L plain radiograph of the wrist, PA/AP projection — 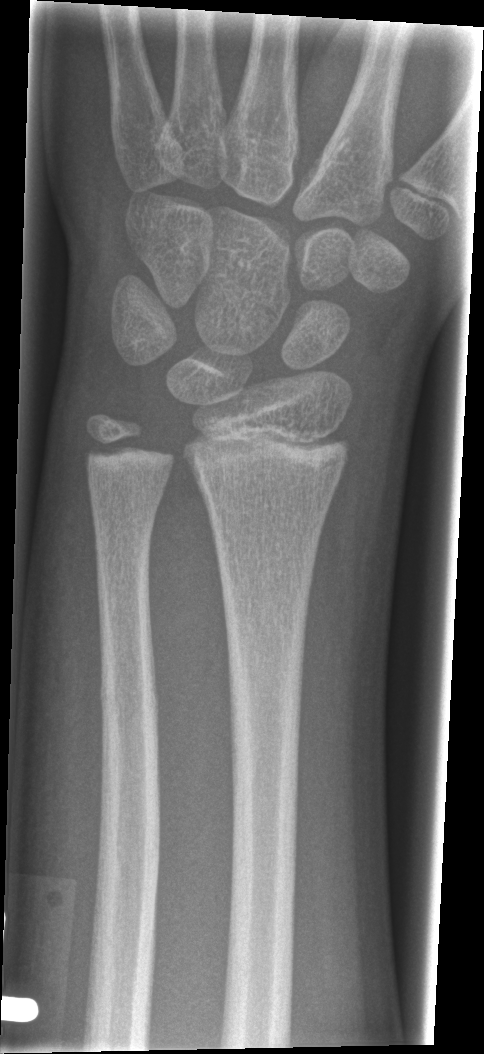 No fracture labeled.